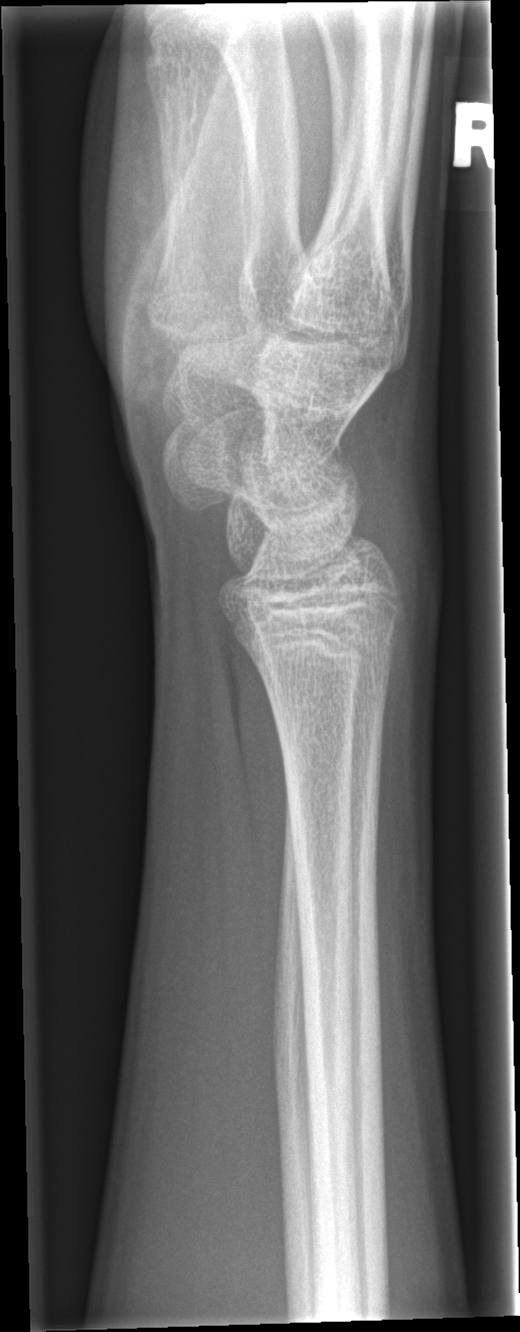

Lat; right wrist radiograph; pediatric patient (boy, age 14.2); follow-up study; image size 520x1332.
Q: What is the AO/OTA classification?
A: AO/OTA classification: 23r-E/7
Q: Fracture present?
A: Fracture: present but not clearly seen in this view